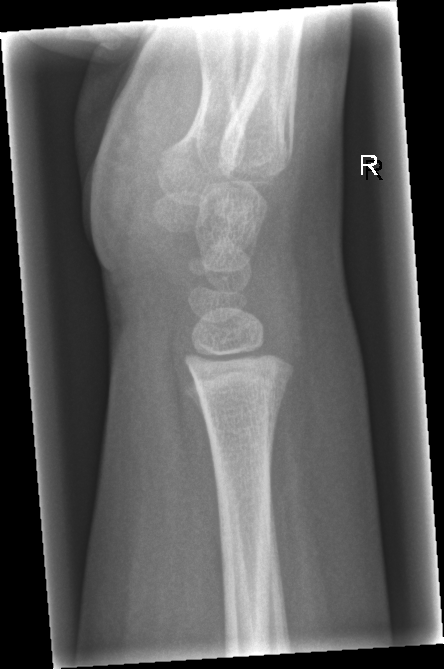 Lateral view | R wrist plain film | girl, 5.3 yo | image width 63.9 mm:
No fracture bounding box.